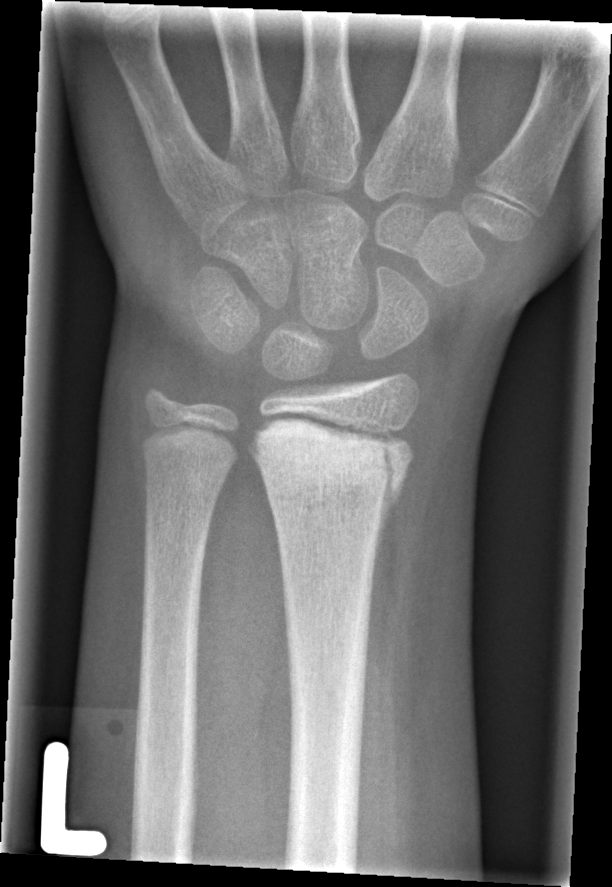 Left wrist X-ray | AP projection:
Boxes as x1,y1,x2,y2 (top-left / bottom-right, pixel units). Periosteal thickening — 369,467,408,610. Fracture classified AO/OTA 23r-E/2.1. Fx identified at 244,408,418,506.